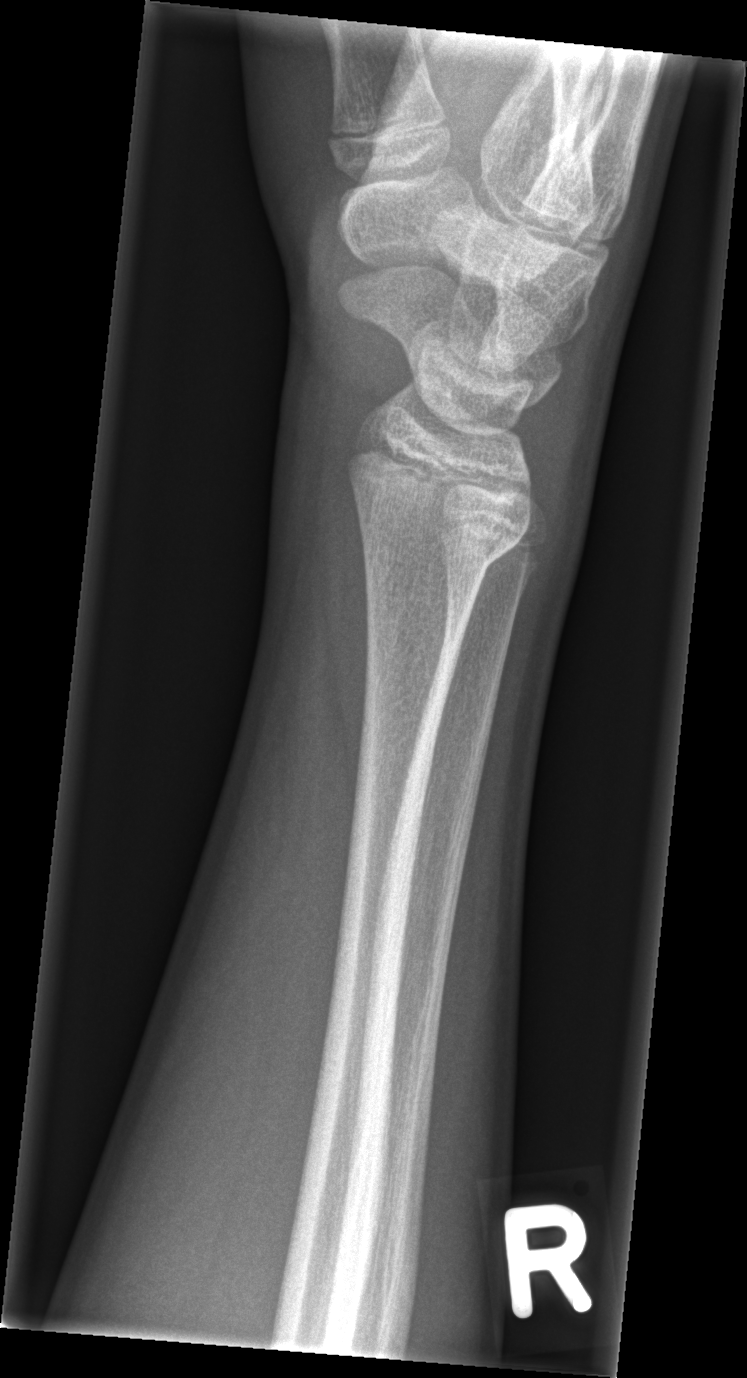

Lateral, Rt wrist plain film —
(pixel coordinates, top-left origin, xyxy)
AO code: 23r-M/2.1; 23u-E/7
Bone fracture: [x1=355, y1=507, x2=524, y2=588]